Lateral projection, Lt pediatric wrist radiograph, follow-up study.

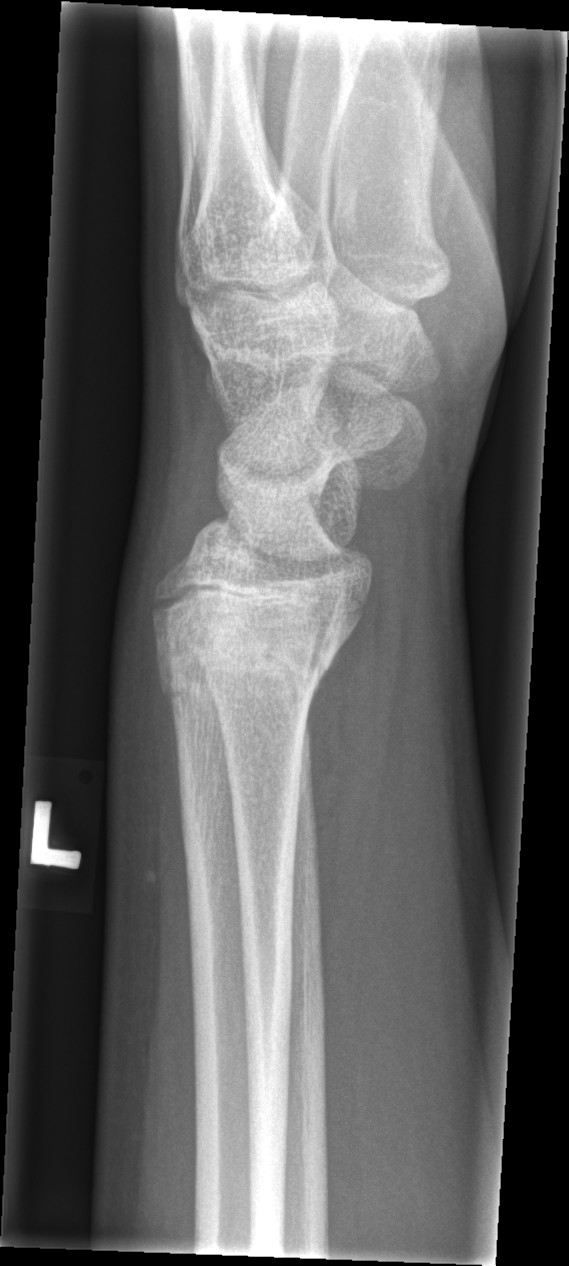 One fracture at bbox(150, 580, 353, 729).